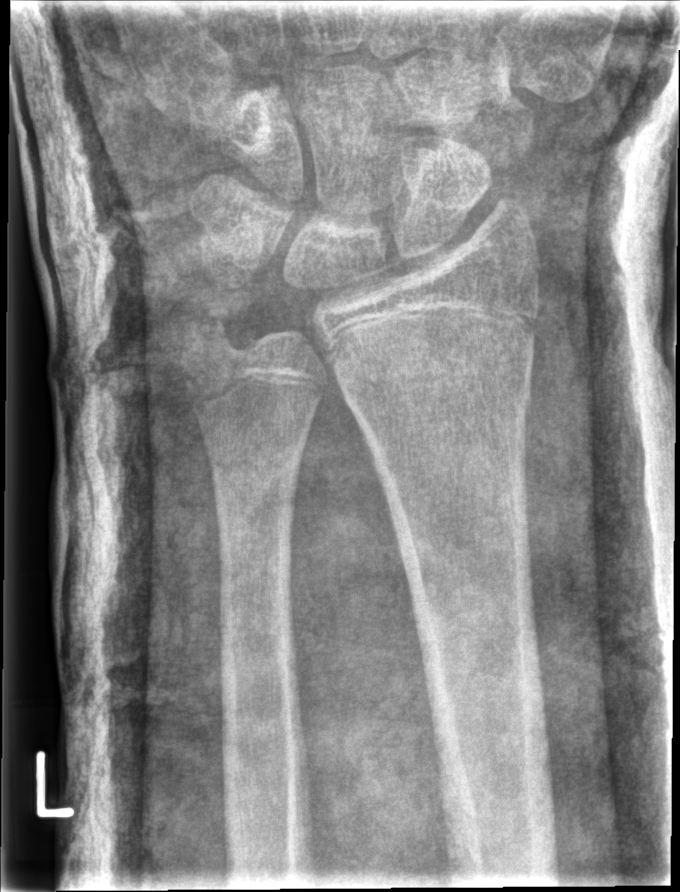 PA/AP projection | left wrist plain film | 15.6y M | cast in situ | image size 680x892:
* Two fractures at 329,324,543,421 | 182,299,263,361.
* Fracture classified AO/OTA 23r-M/3.1; 23u-E/7.